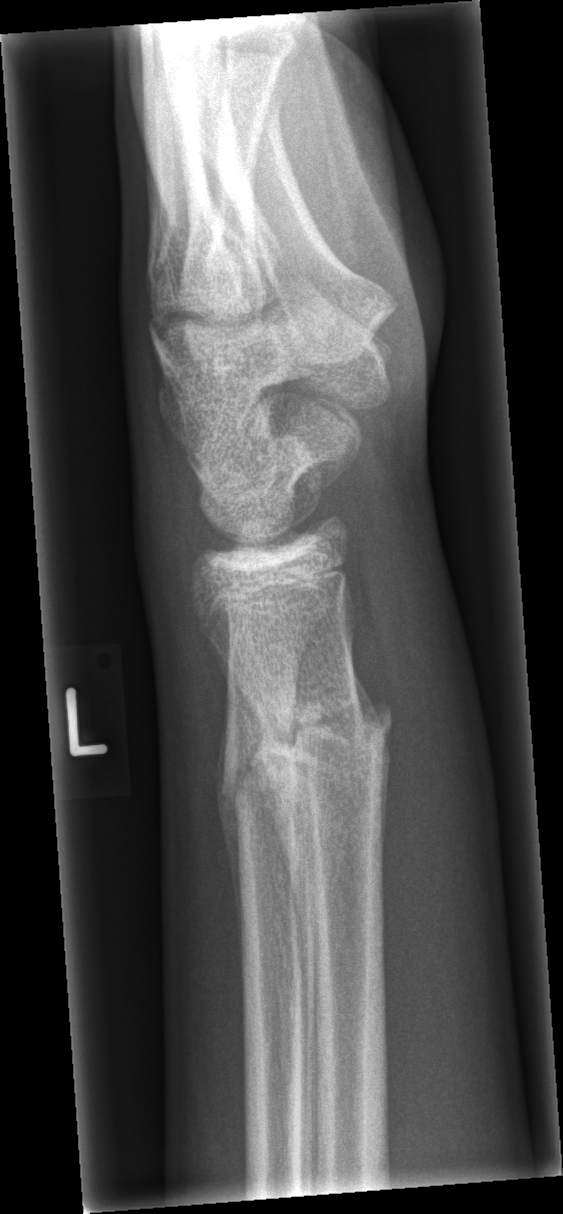 Lt wrist plain film; lat view
(coordinates are [x1, y1, x2, y2] in image pixels)
osteopenia = present
periosteal thickening = <215,708>-<245,964>
fracture = 1 @ <215,679>-<398,873>
AO code = 23-M/3.1; 23u-E/7